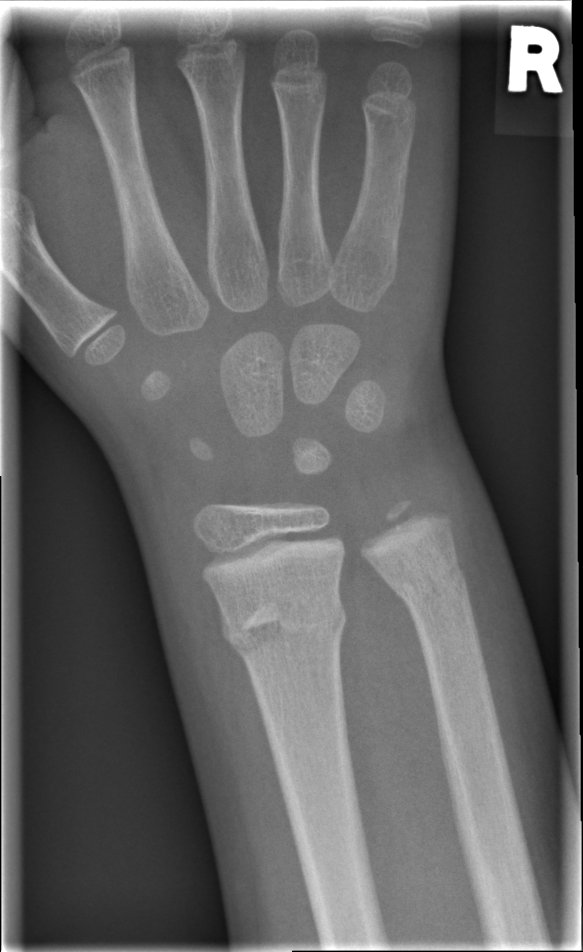
R wrist X-ray, frontal projection, boy, 6.4 yo, 583x952:
{
  "fracture": "2 @ (216, 589, 348, 657), (389, 562, 473, 613)",
  "ao": "23-M/3.1"
}